Posteroanterior; Lt plain radiograph of the wrist; male, 16.5 yo; index exam —
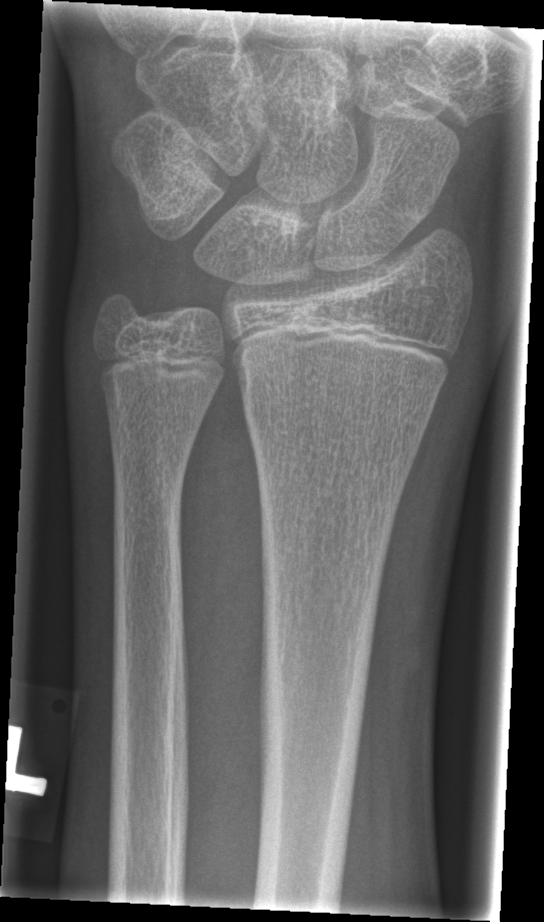

Fracture: none labeled.